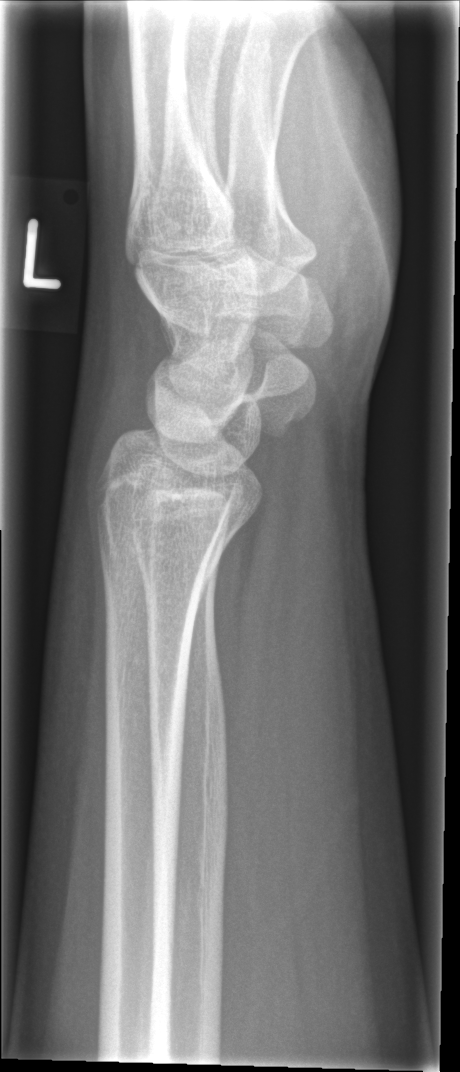

Lateral view · Lt wrist plain film · 16.7y F · findings marked uncertain by the reading radiologist
FINDINGS: No fracture annotation.